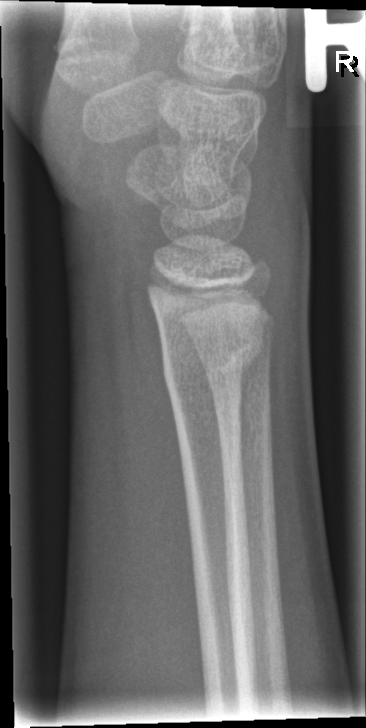

Lat projection, right wrist radiograph
  # pixel coordinates, top-left origin, xyxy
  fracture: 1 @ bbox(158, 319, 269, 394)